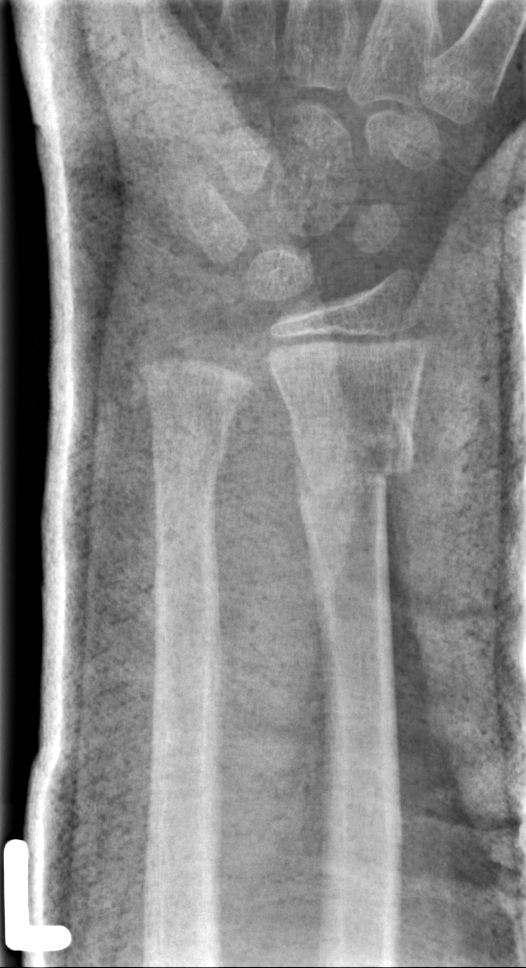 AP; L wrist X-ray; female, 6.5 yo; in cast:
Bounding boxes in image-pixel xyxy. Fracture identified at [x1=148, y1=401, x2=238, y2=485]; [x1=291, y1=448, x2=417, y2=502].